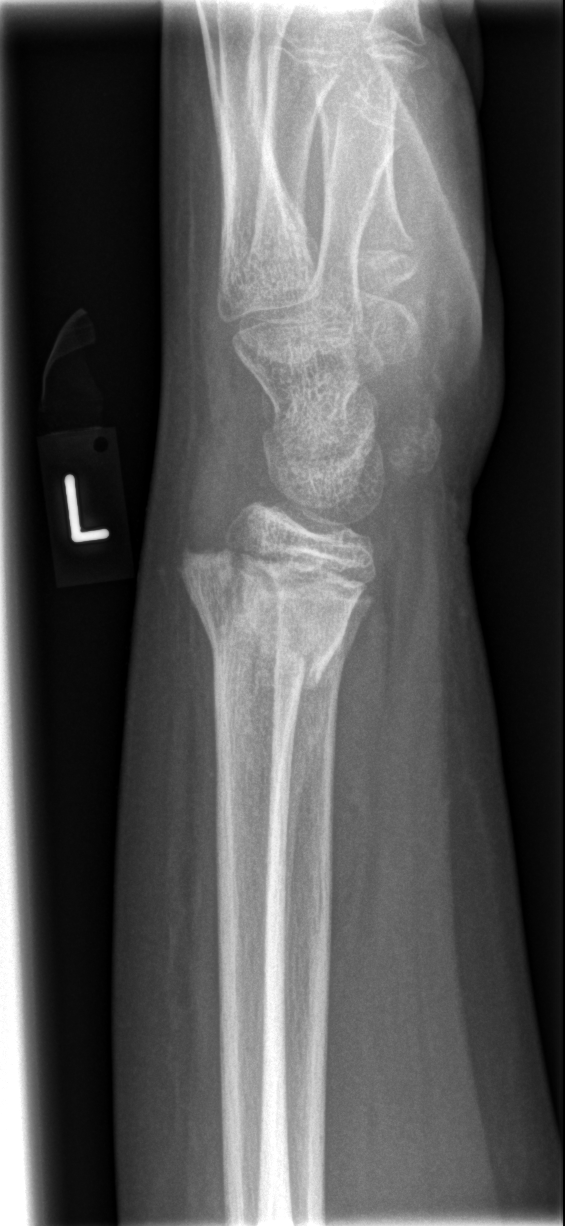 Lateral; left wrist radiograph; 81.4 mm image width; image size 565x1226
- AO/OTA classification: 23r-E/2.1; 23u-M/2.1.
- Fx identified at 172,539,370,699.
- Reduced bone mineral density.